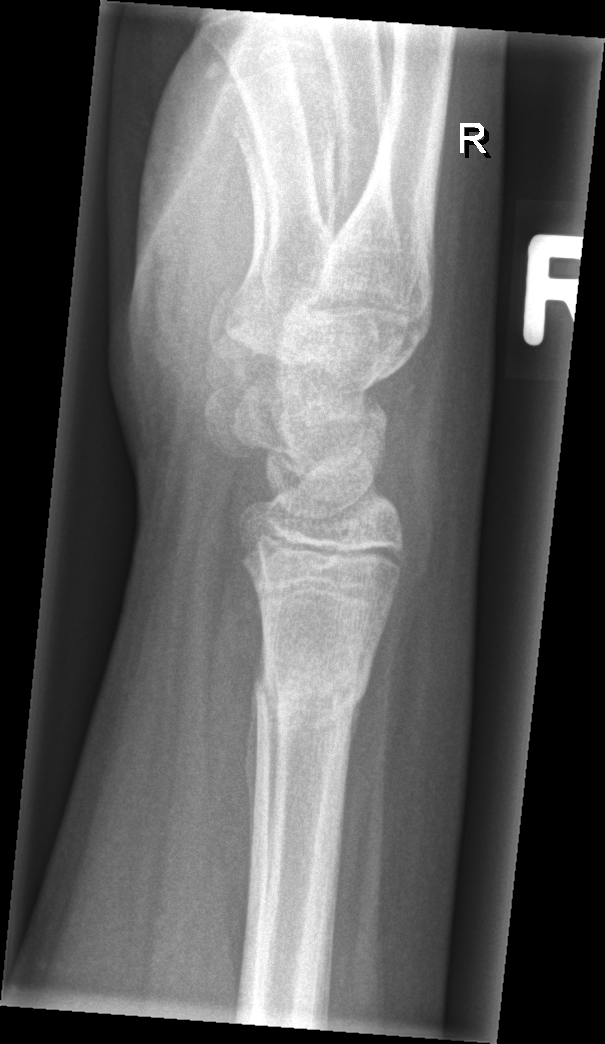
R wrist X-ray, lat view, subsequent exam
{
  "fracture": "1 @ [x1=248, y1=656, x2=371, y2=735]",
  "periostealreaction": "1 @ [x1=244, y1=622, x2=266, y2=919]",
  "osteopenia": "present"
}